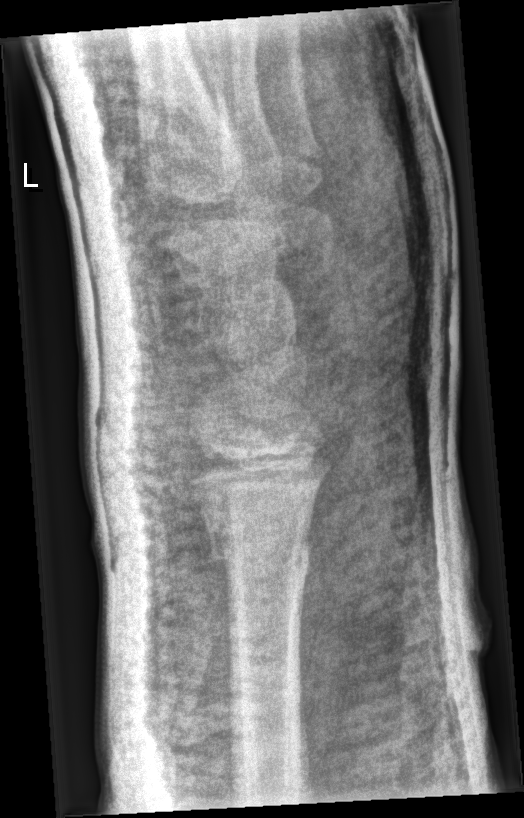
Left wrist X-ray, lat, 11.3-year-old boy, in cast, detector: Siemens, image 75.5 mm wide, image size 524x818:
fracture: 205,510,320,585
ao: 23r-M/2.1